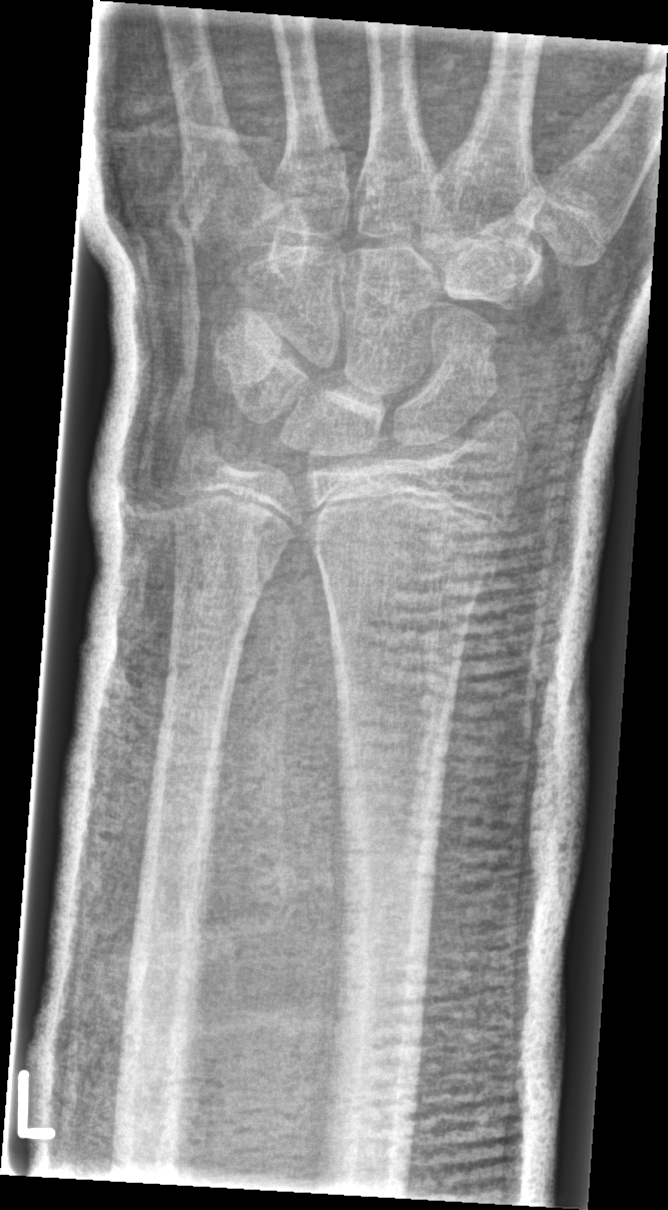
AP view | L wrist X-ray | 13.4-year-old female | subsequent exam | cast present | detector: Siemens —
Findings: (boxes as x1,y1,x2,y2 (top-left / bottom-right, pixel units)) Fracture identified at (left=308, top=515, right=507, bottom=595). AO code 23r-M/2.1.